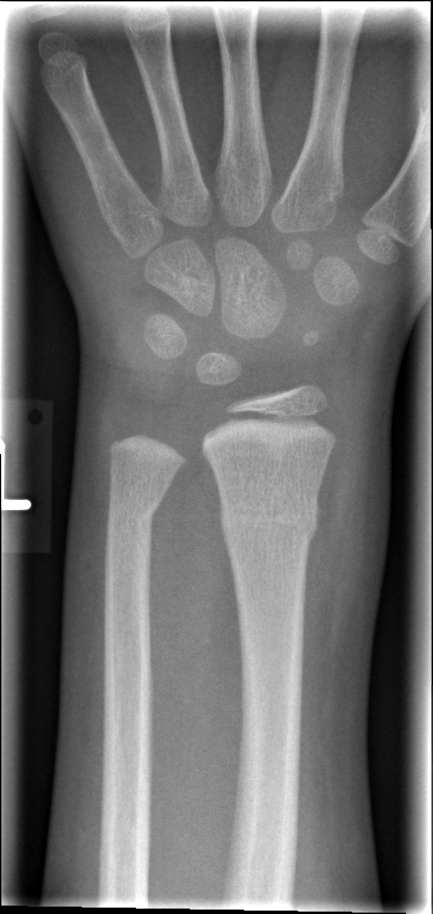
L wrist plain film; PA/AP view; pediatric patient (girl, age 5.5); acquired on Siemens.
Fracture = (left=217, top=492, right=320, bottom=555); (left=106, top=492, right=165, bottom=537)